L plain radiograph of the wrist · posteroanterior view · female, 12.9 yo —

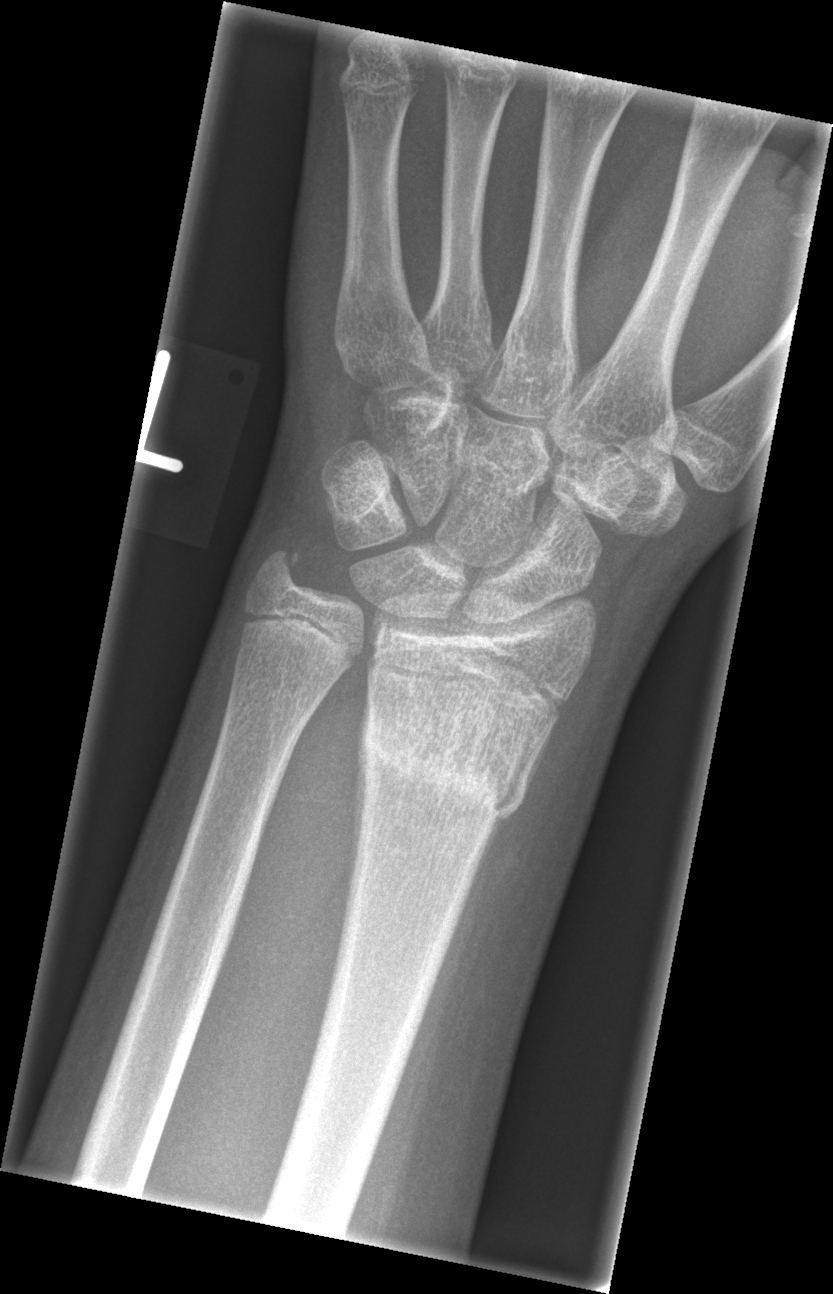 • Fx — bbox(353, 696, 553, 825); bbox(244, 537, 314, 606).
• Osteopenia.
• Fracture classified AO/OTA 23r-M/3.1; 23u-E/7.
• Periosteal thickening — bbox(349, 693, 369, 886).